Frontal | left wrist XR | 12.1y M | index exam | 114.8 mm image width —
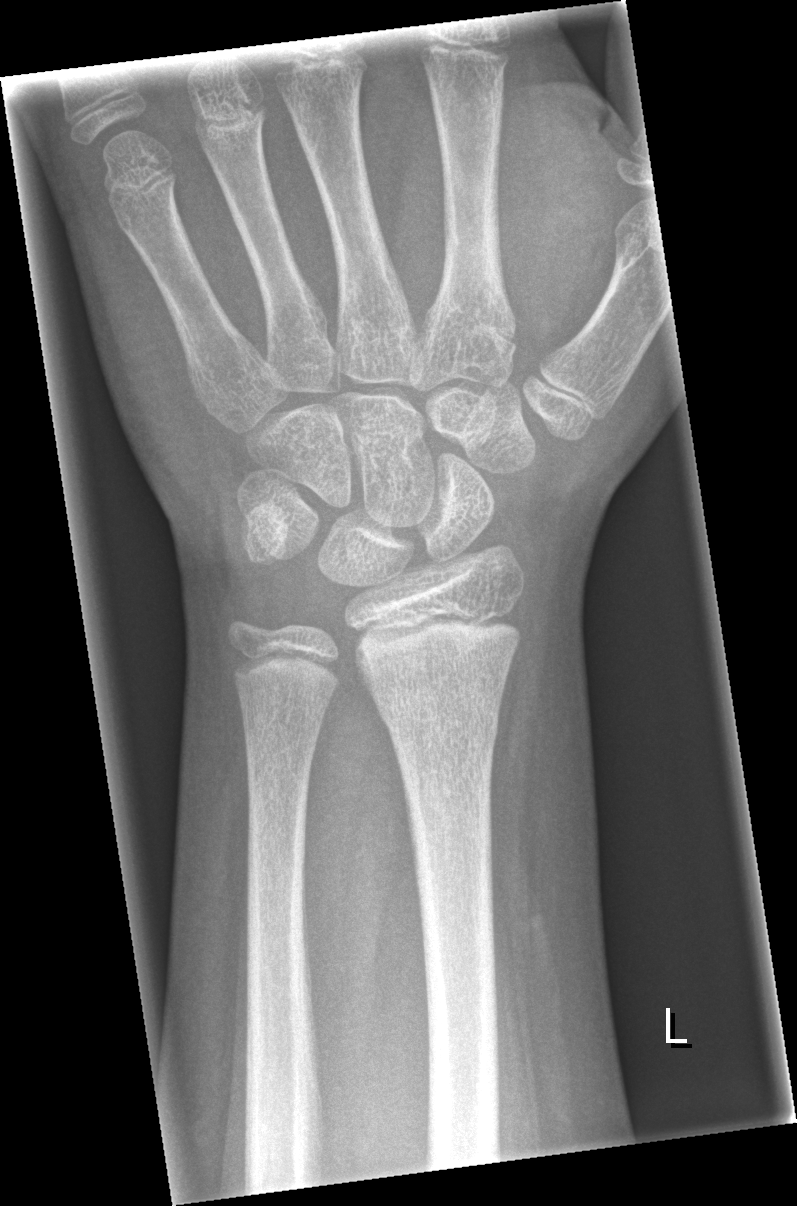 Fracture identified at 378,693,502,763.